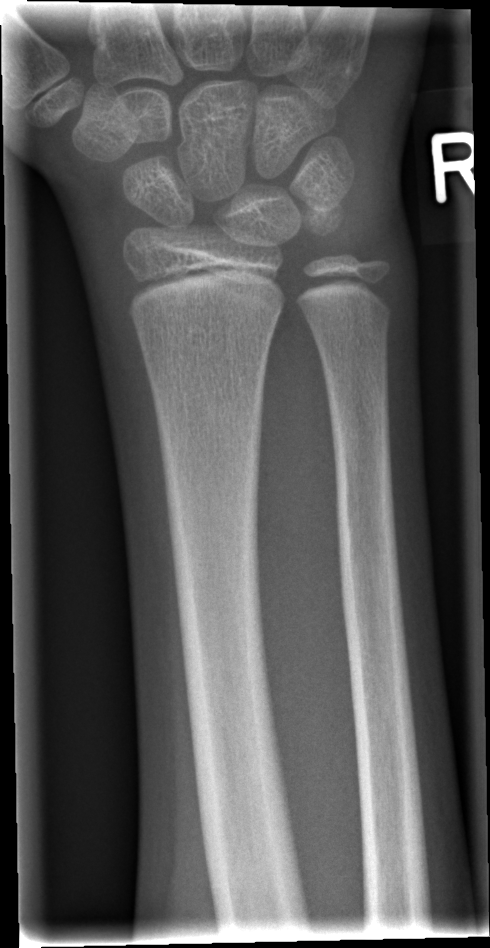
Right wrist radiograph; PA/AP view; image size 490x948 —
Findings: Fx: none.